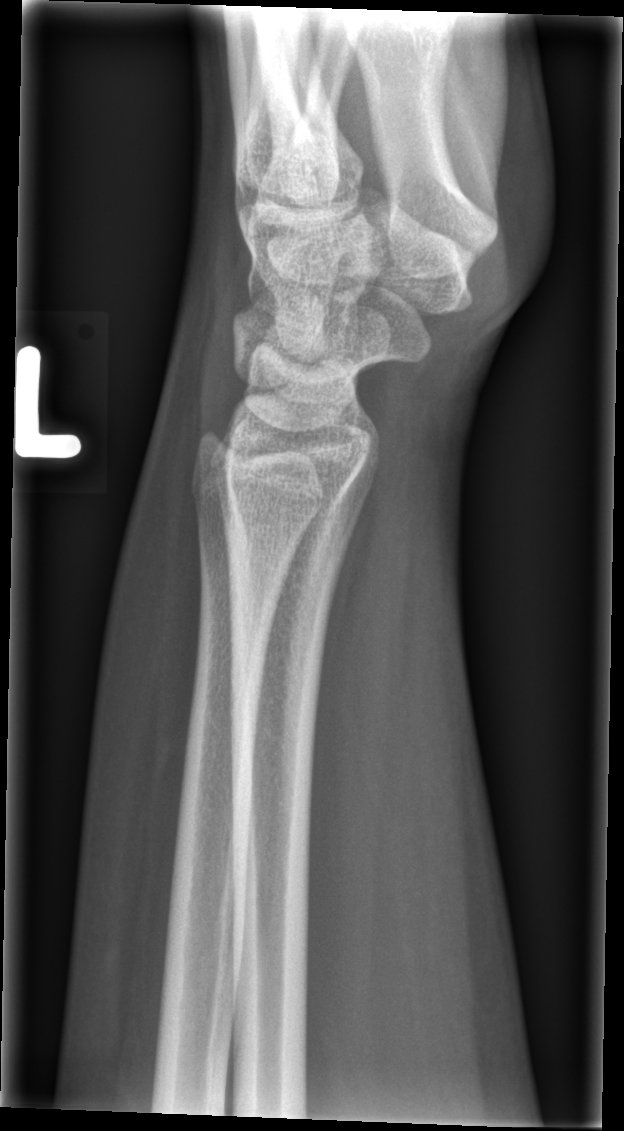

Lateral view; Lt plain radiograph of the wrist:
Bone fracture: none labeled